Frontal; L wrist radiograph; pediatric patient (male, age 4.7); presentation radiograph

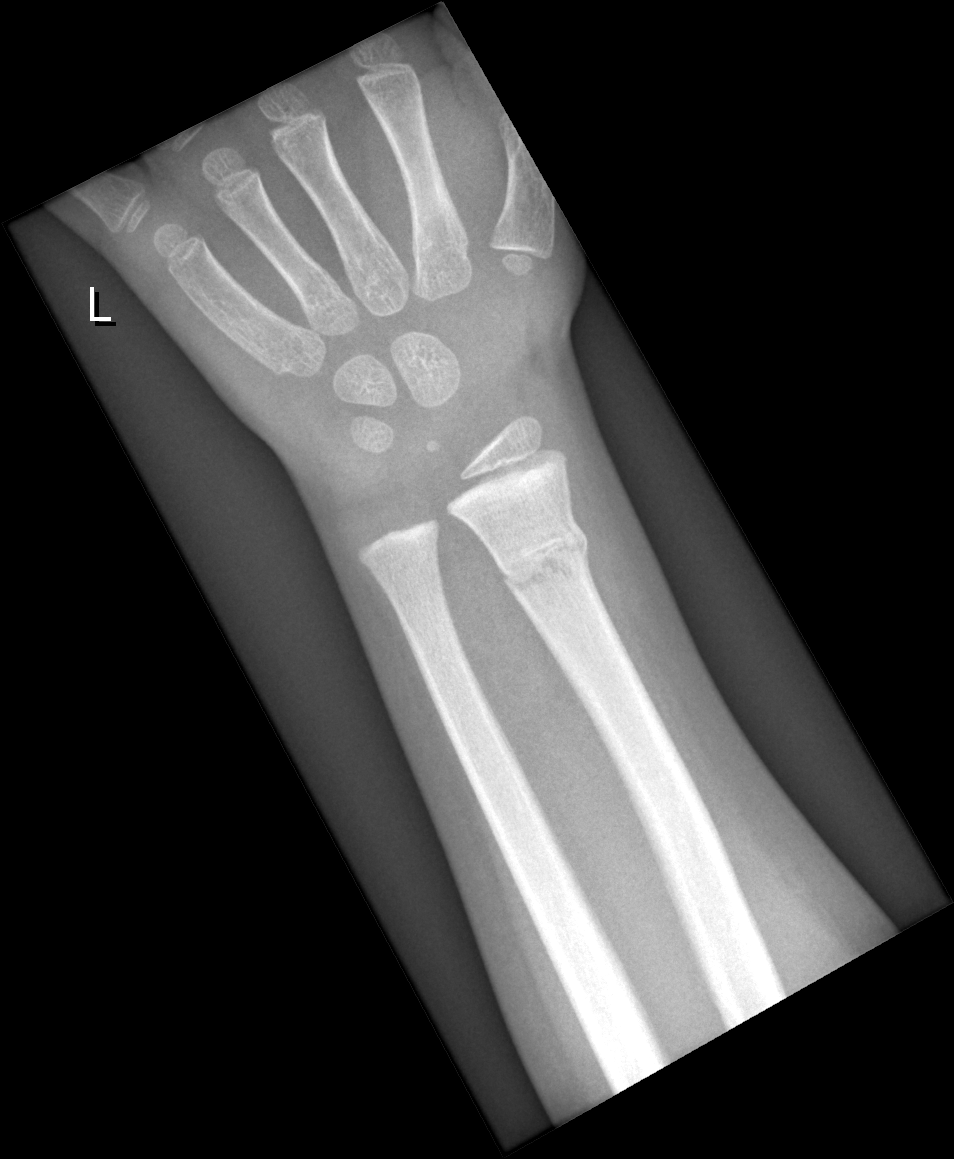

Bounding boxes in image-pixel xyxy. Fracture: (497, 517, 594, 600). Fracture classified AO/OTA 23r-M/3.1.